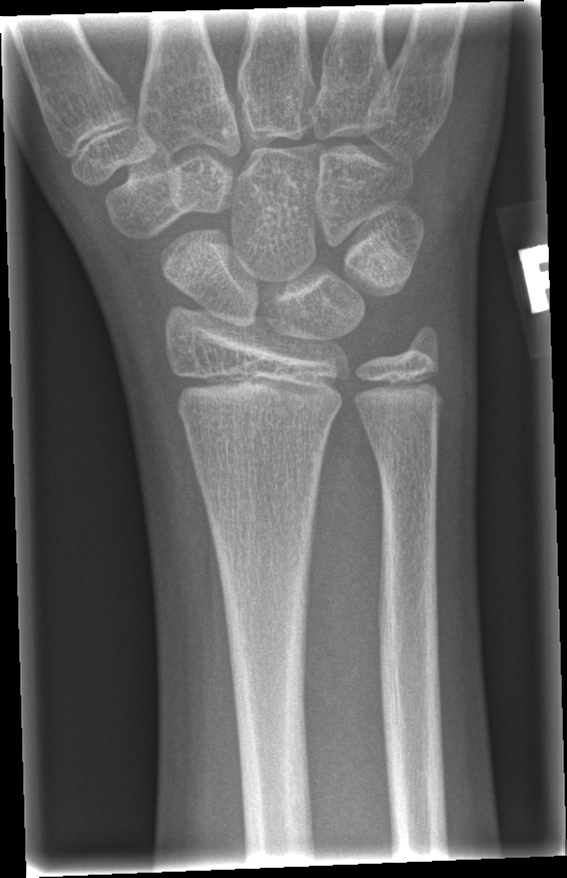

PA · R plain radiograph of the wrist · index exam
Bone fracture = none labeled